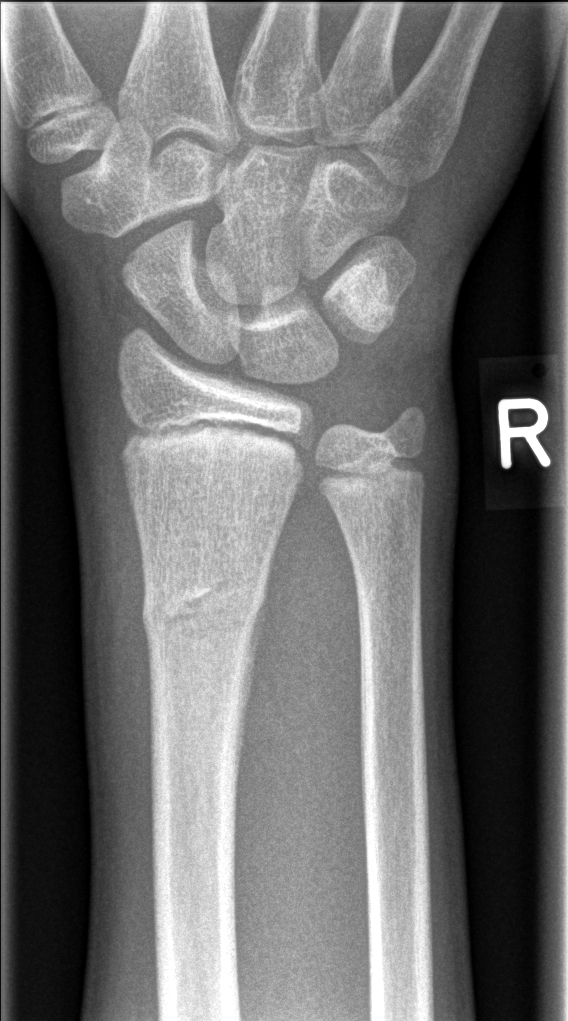 Rt wrist XR · AP · male, 13.2 yo · initial study —
Bone fracture — (left=139, top=567, right=273, bottom=647).